Posteroanterior projection; right wrist XR; 3.5-year-old male; acquired on Siemens.

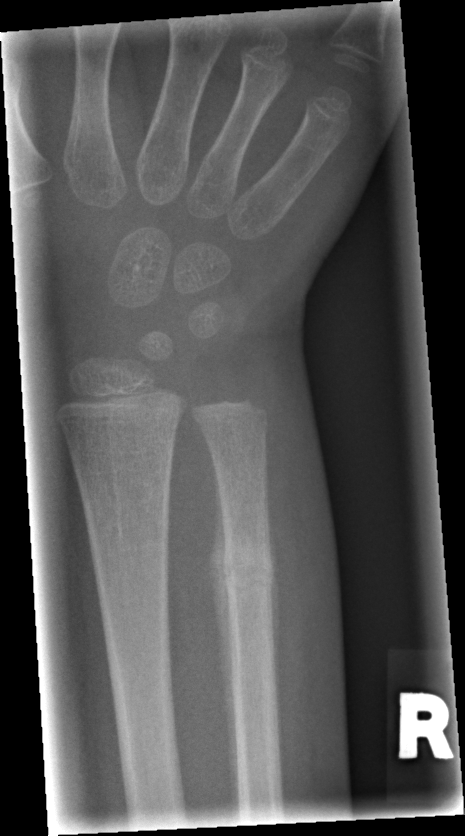 {"periostealreaction": "2 @ (208, 460, 242, 817), (267, 501, 282, 745)", "fracture": "1 @ (218, 548, 275, 604)"}